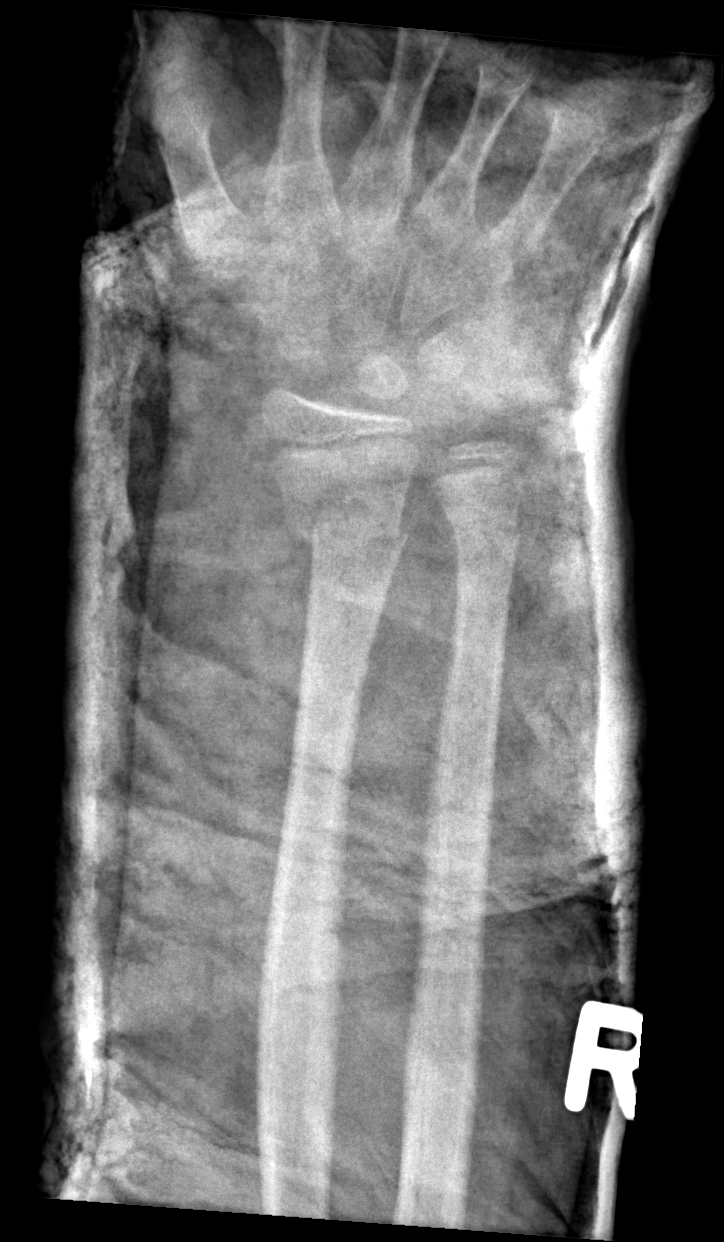
Frontal projection | right wrist plain film | cast present | acquired on Siemens | image size 724x1242
{"fracture": "(280, 506, 413, 567); (442, 509, 522, 566)", "ao": "23-M/3.1"}